AP | left wrist X-ray | age 12.1 y, girl | acquired on Siemens | 557x1164 — 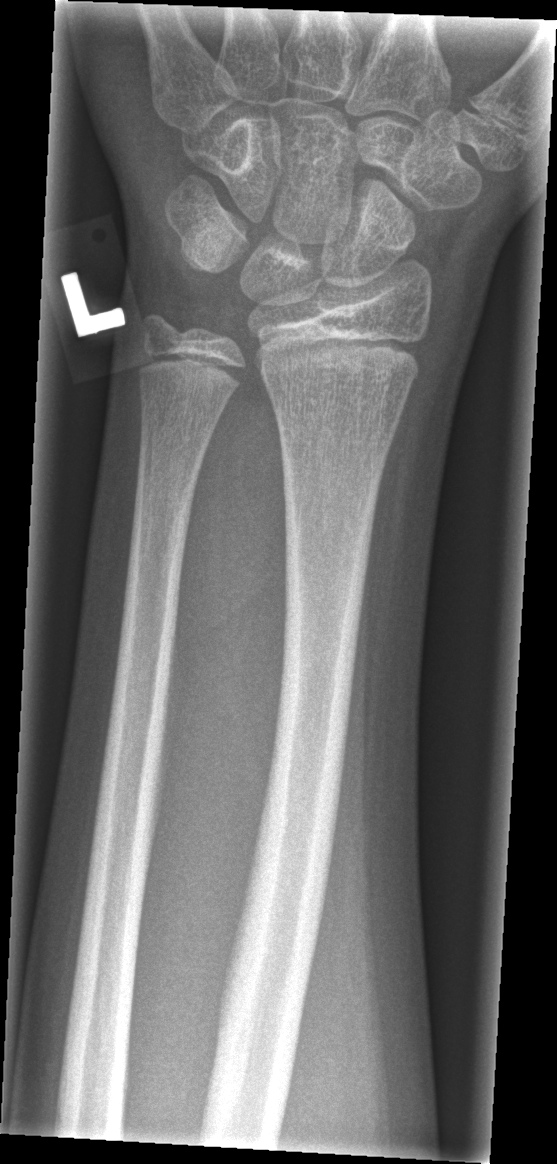

{
  "fracture": "none labeled"
}